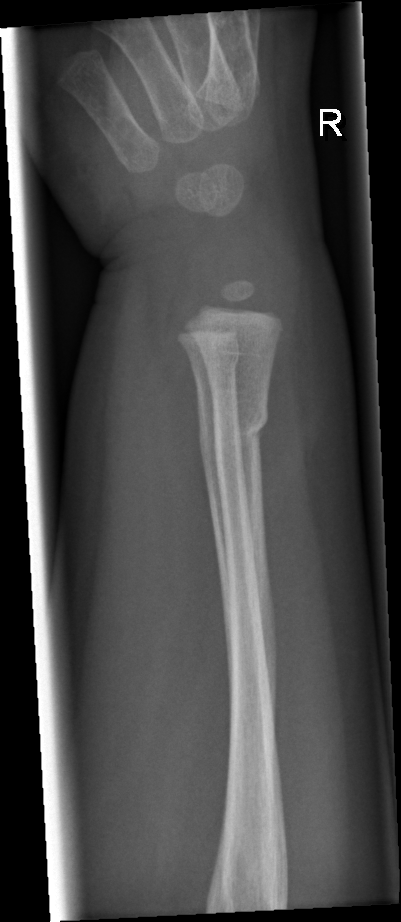

Right plain radiograph of the wrist · lat projection · acquired on Siemens
fracture: 2 @ (left=209, top=398, right=270, bottom=460); (left=182, top=333, right=244, bottom=377)
ao: 23-M/2.1